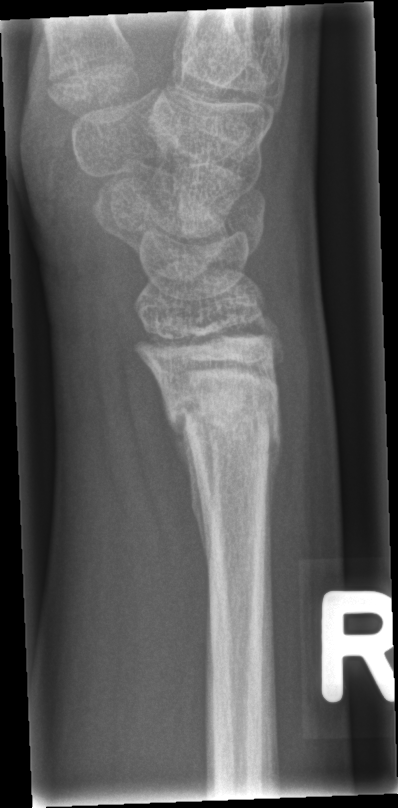

Rt wrist X-ray · lat view · boy, 11.6 yo · follow-up · image 57.3 mm wide · 398x808.
FINDINGS: (coordinates are [x1, y1, x2, y2] in image pixels) Decreased bone density (osteopenia). Fx identified at bbox(167, 388, 283, 455). AO/OTA classification: 23r-M/3.1; 23u-E/7. Periosteal reaction: bbox(169, 414, 211, 572) bbox(266, 406, 282, 522).